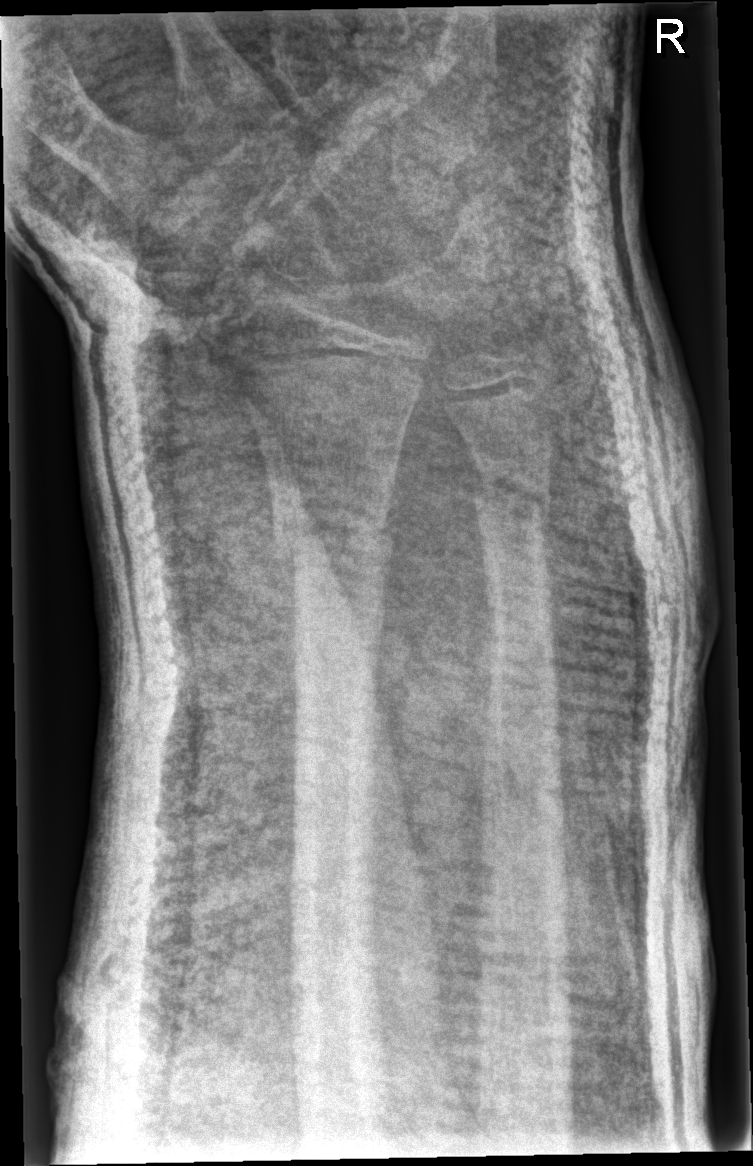

AP projection; right wrist radiograph; imaged through cast; 108.4 mm image width; image size 753x1166.
(coordinates are [x1, y1, x2, y2] in image pixels)
Bone fracture: 2 @ 264 471 399 572 | 468 468 554 536
AO/OTA: 23-M/3.1